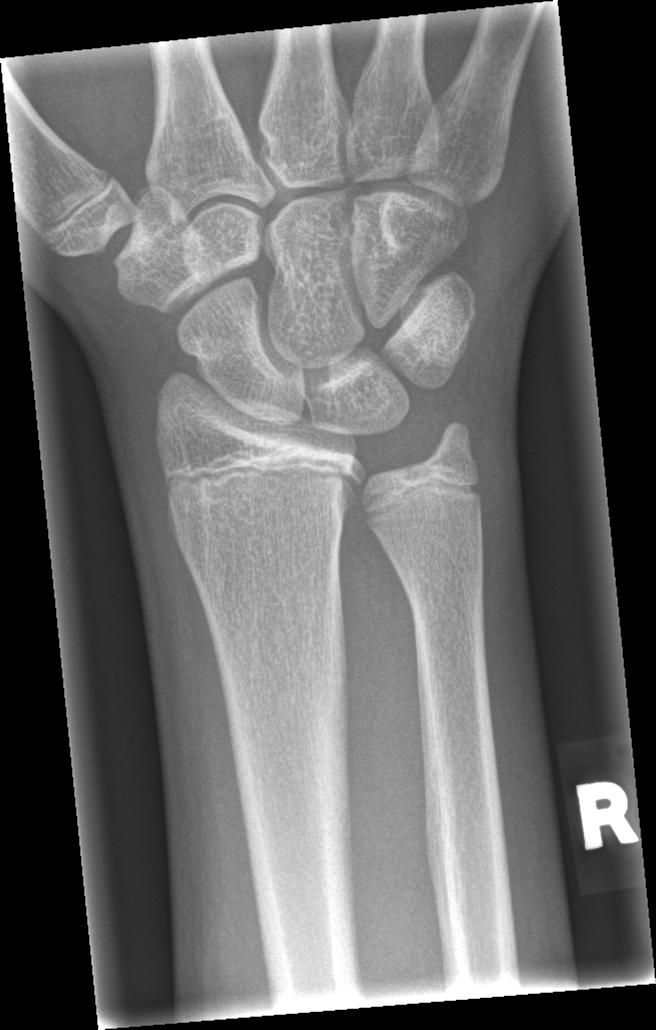
Posteroanterior | R plain radiograph of the wrist | pediatric patient (male, age 16.3)
- No fracture annotation.